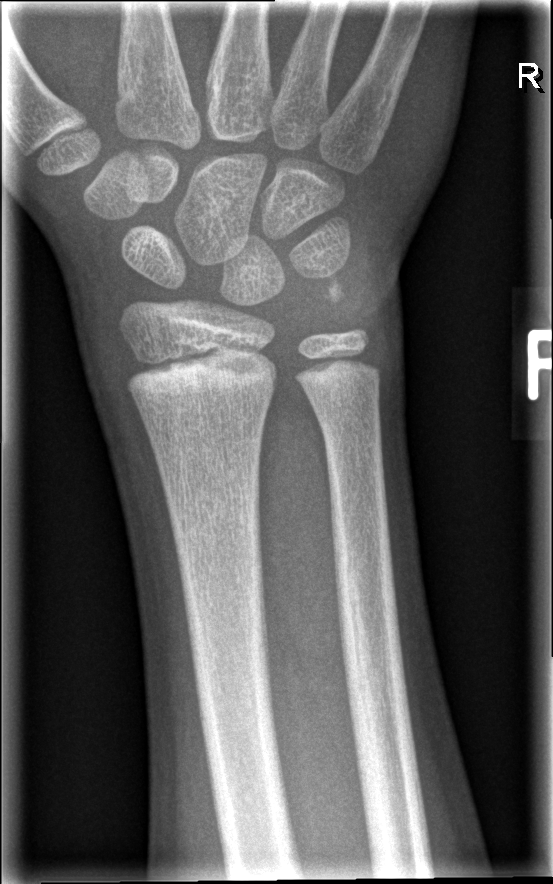 PA view, right pediatric wrist radiograph, pediatric patient (boy, age 10.7), presentation radiograph, 553 by 884 pixels.
fracture = none labeled